Lat projection · left wrist plain film · age 11.5 y, male · follow-up study —
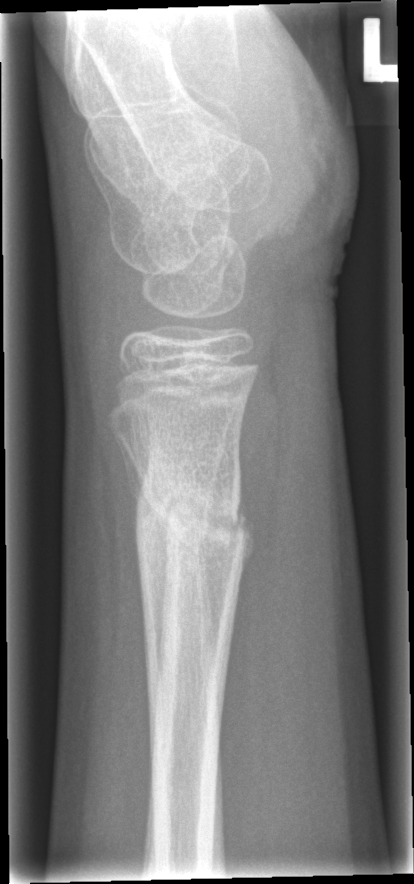 (bounding boxes in image-pixel xyxy)
Fx: [x1=145, y1=476, x2=256, y2=566]; [x1=135, y1=477, x2=218, y2=571]